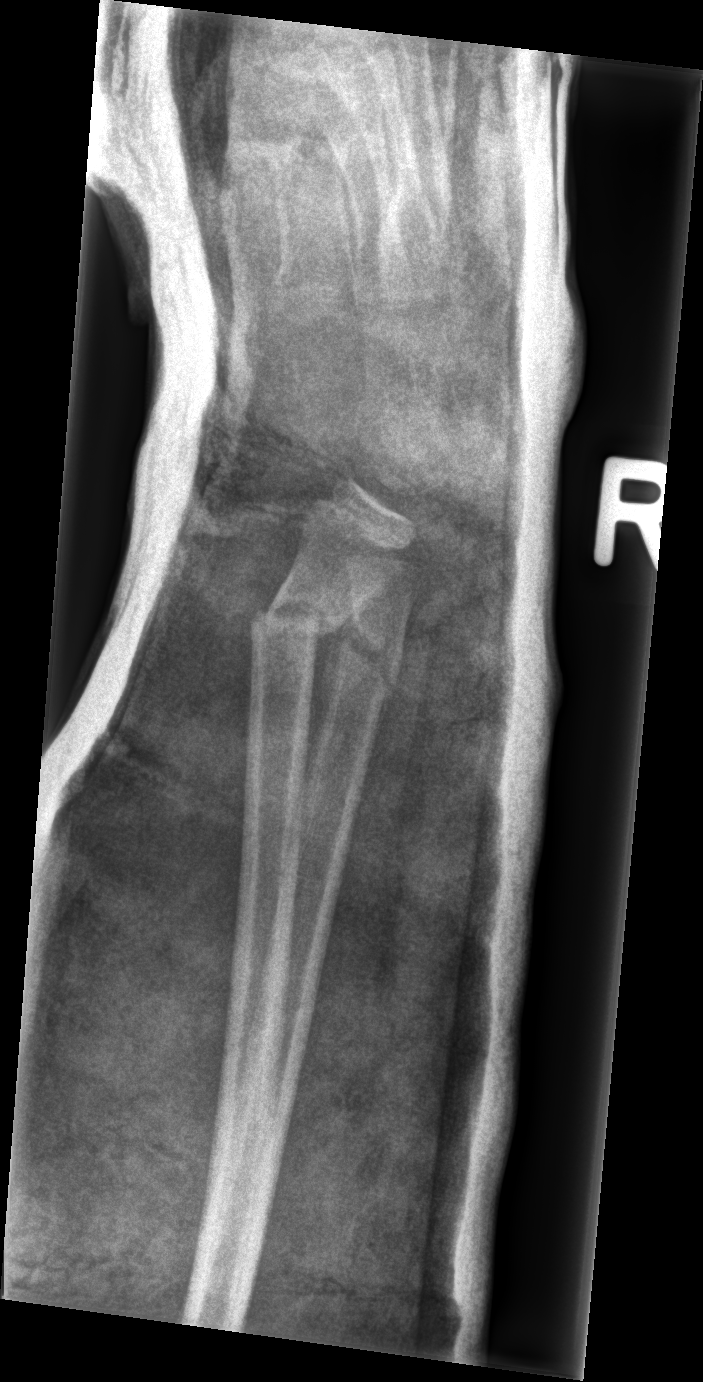 Lat projection · right wrist plain film · age 8.4 y, male · subsequent exam · detector: Siemens —
Findings: Bone fracture: (321, 599, 408, 707), (243, 584, 343, 662).